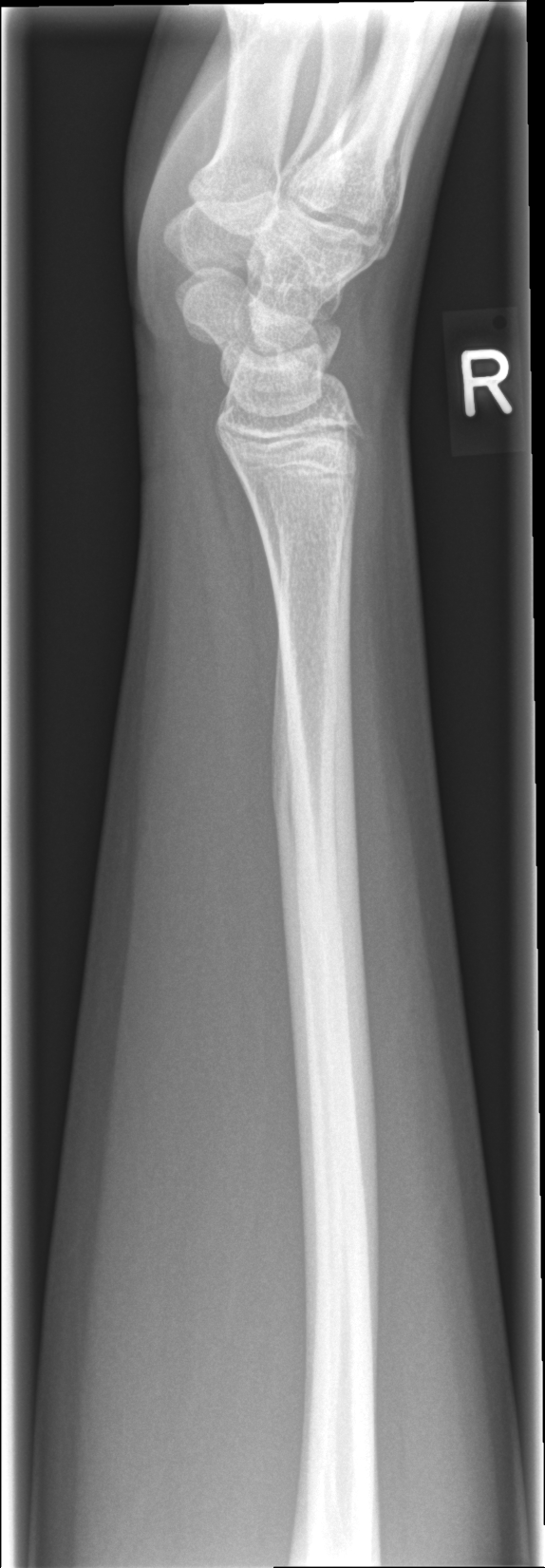

Right wrist XR · lateral · age 12.8 y, girl · 545 by 1568 pixels —
Fx = none labeled